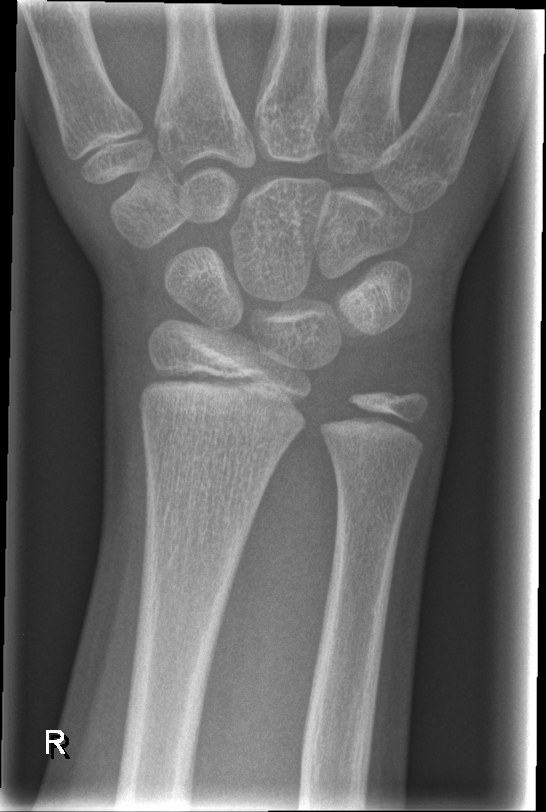

Frontal, right wrist X-ray, pediatric patient (female, age 9.3), Siemens
• No fracture bounding box.